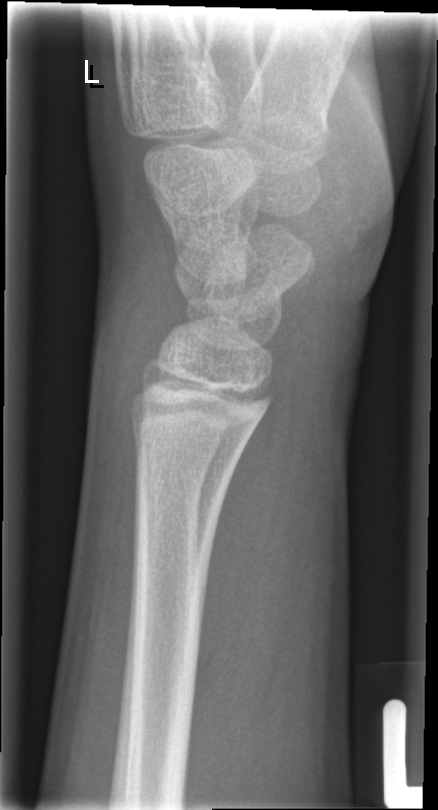

Lt wrist radiograph · lat view · pediatric patient (boy, age 11.7) · detector: Siemens · image size 438x810 —
- No fracture bounding box.